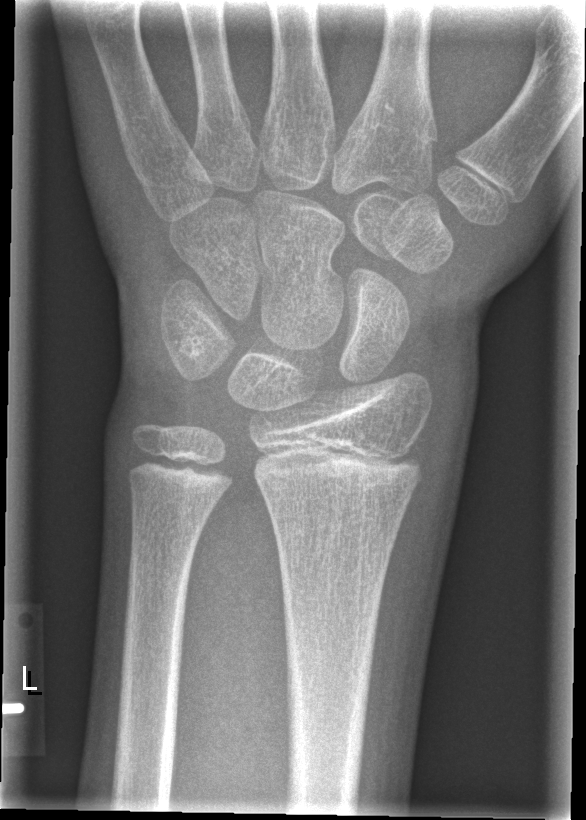

PA · L wrist plain film · age 9.5 y, male · presentation radiograph · 586x820
No Fx annotated.